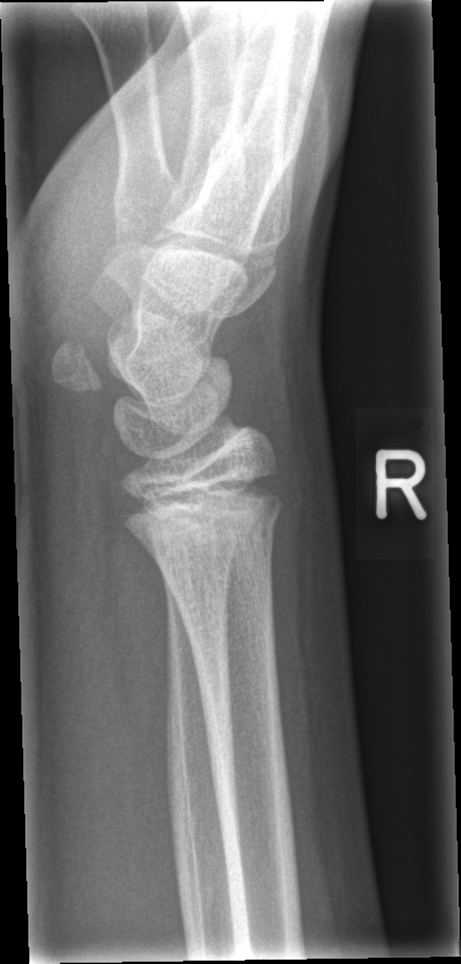 Rt wrist XR; lateral; 12.8y M; acquired on Siemens; 461x964:
Fracture identified at <118,472>-<286,540>.